Lat · Lt wrist plain film · age 8.2 y, female:

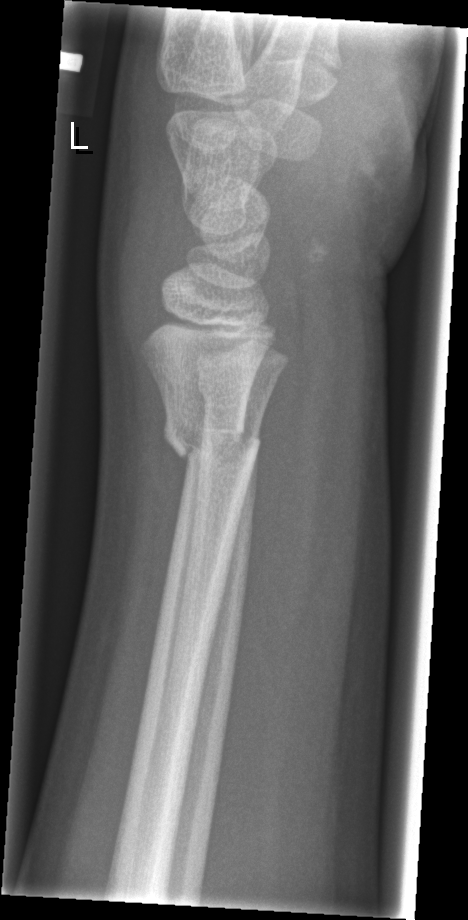
{"_coords": "coordinates are [x1, y1, x2, y2] in image pixels", "softtissue": "bbox(89, 73, 186, 361)", "fracture": "2 @ bbox(160, 403, 265, 473); bbox(192, 362, 277, 415)"}